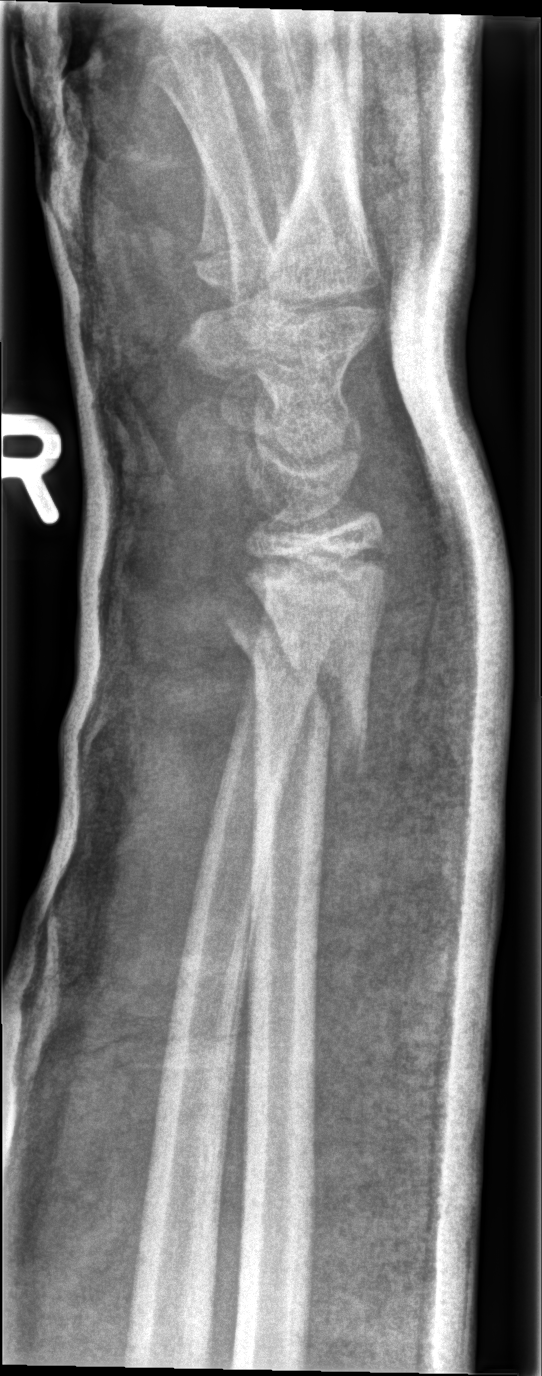
R wrist X-ray · lat view · 14.2-year-old boy · cast in situ:
Findings: (coordinates are [x1, y1, x2, y2] in image pixels) Fracture identified at 222,609,374,776. AO/OTA classification: 23r-M/3.1; 23u-M/2.1; 23u-E/7.